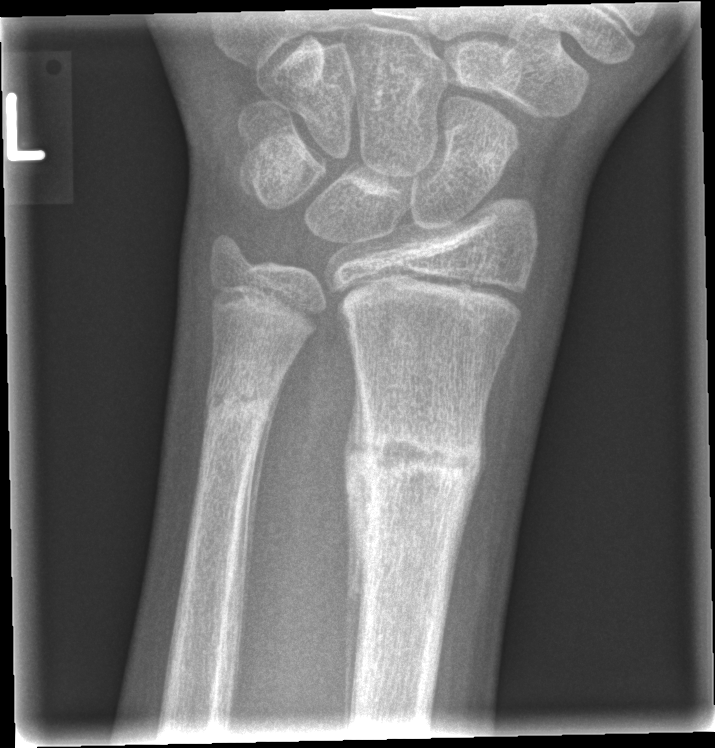
Left wrist radiograph, posteroanterior, boy, 13.5 yo, image 103.0 mm wide:
Periosteal thickening: (left=237, top=356, right=295, bottom=675), (left=441, top=398, right=489, bottom=643), (left=342, top=368, right=374, bottom=732), (left=240, top=391, right=280, bottom=602), (left=343, top=387, right=366, bottom=721). Osteopenia. Bone fracture: (left=344, top=421, right=488, bottom=498) (left=202, top=375, right=278, bottom=426). AO/OTA classification: 23-M/3.1.